Left wrist plain radiograph of the wrist; PA; 13.9-year-old girl; image 91.9 mm wide; image size 638x1224: 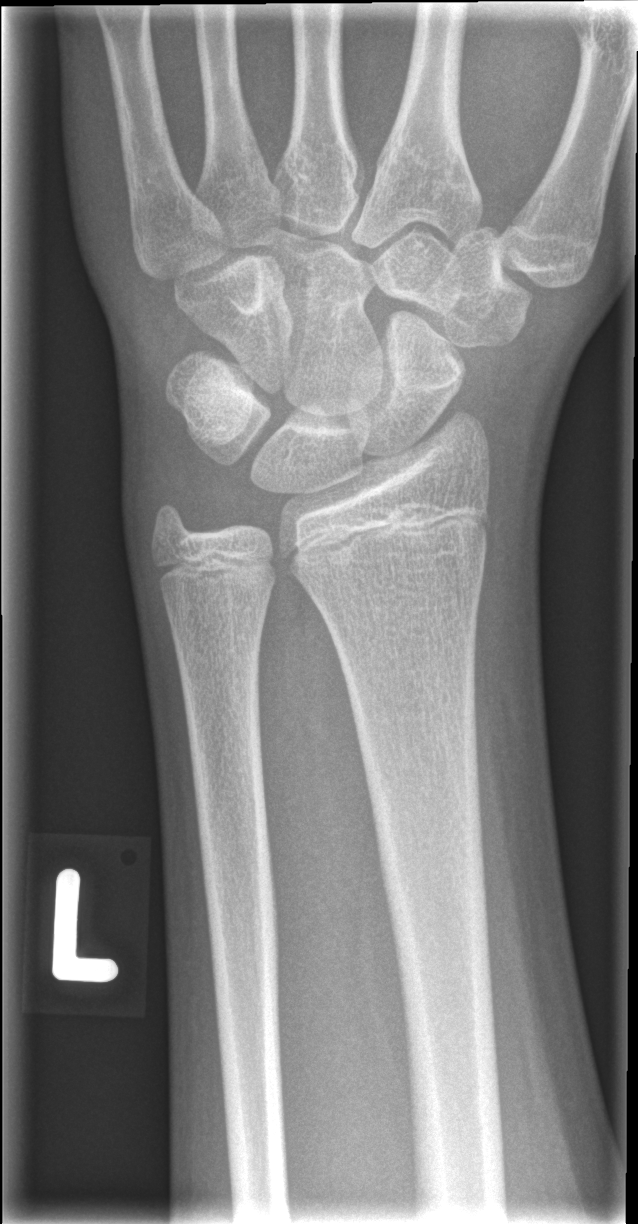 FINDINGS — Fracture — bbox(359, 349, 474, 398).